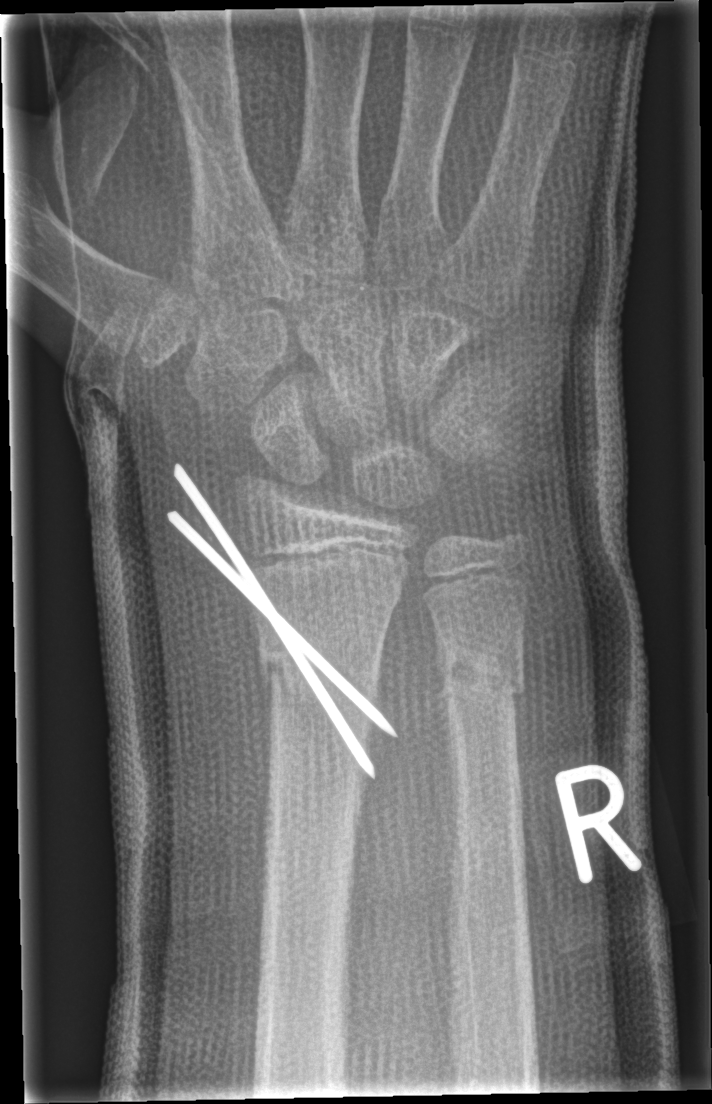

Posteroanterior projection · right wrist XR · 11.6-year-old boy · imaged through cast · Siemens
AO/OTA = 23-M/3.1
Hardware = 1 @ 168 463 398 782
Fracture = 255 630 382 707 | 433 641 529 712